PA/AP projection, Rt plain radiograph of the wrist, index exam.
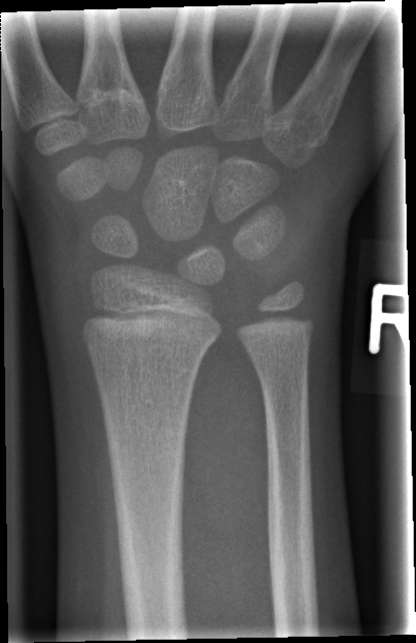
AO/OTA: 23r-M/2.1
Fracture: present but not clearly seen in this view